Lt wrist radiograph, lat view, boy, 15.4 yo, imaged through cast 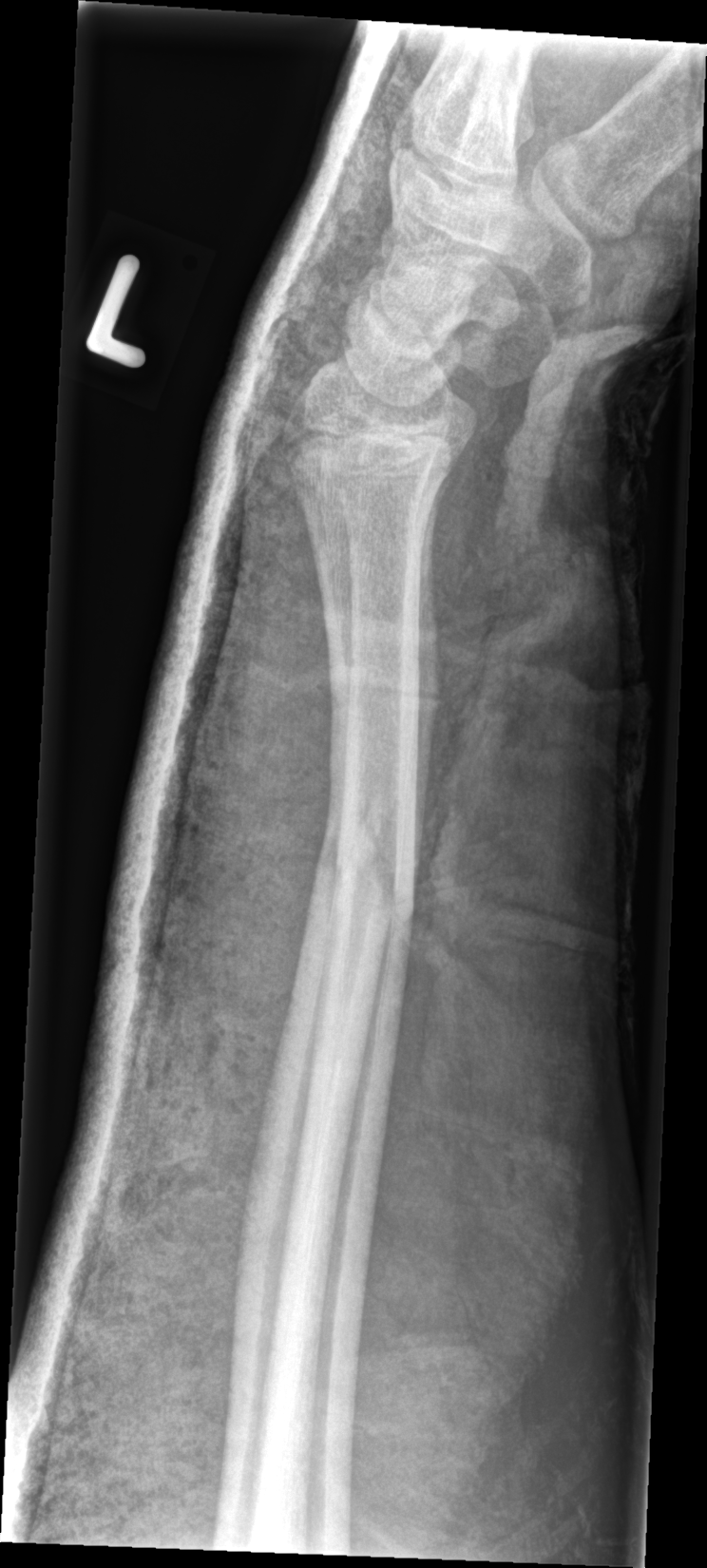
(pixel coordinates, top-left origin, xyxy)
AO classification: 22r-D/4.1; 23u-E/7
fracture: 1 @ [x1=304, y1=822, x2=416, y2=952]